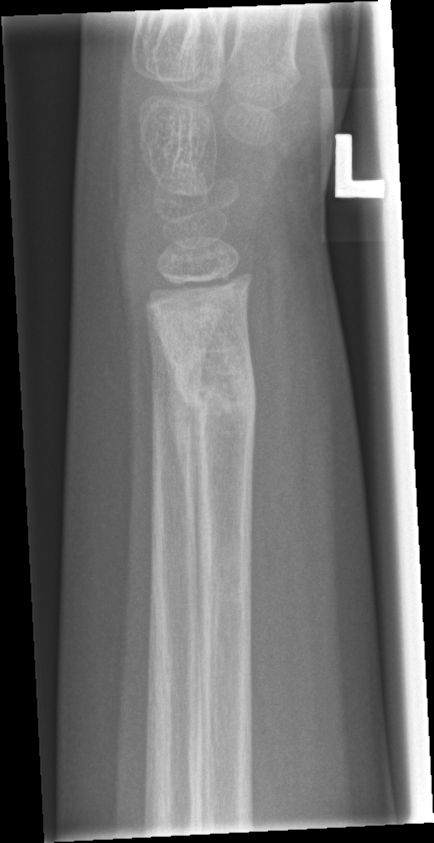

Left wrist plain film | lat projection:
FINDINGS — One periosteal reaction at [162, 341, 203, 580]. One Fx at [165, 344, 260, 452]. Reduced bone mineral density. AO code 23-M/2.1.